Lat projection; R wrist X-ray; 9.3-year-old boy —
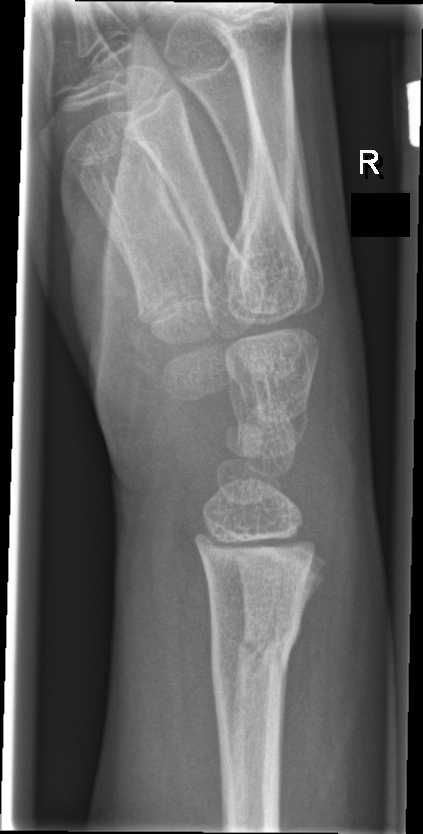 (boxes as x1,y1,x2,y2 (top-left / bottom-right, pixel units))
AO code = 23-M/3.1
Fracture = 1 @ [208, 607, 303, 701]
Soft-tissue finding = 1 @ [285, 418, 387, 808]